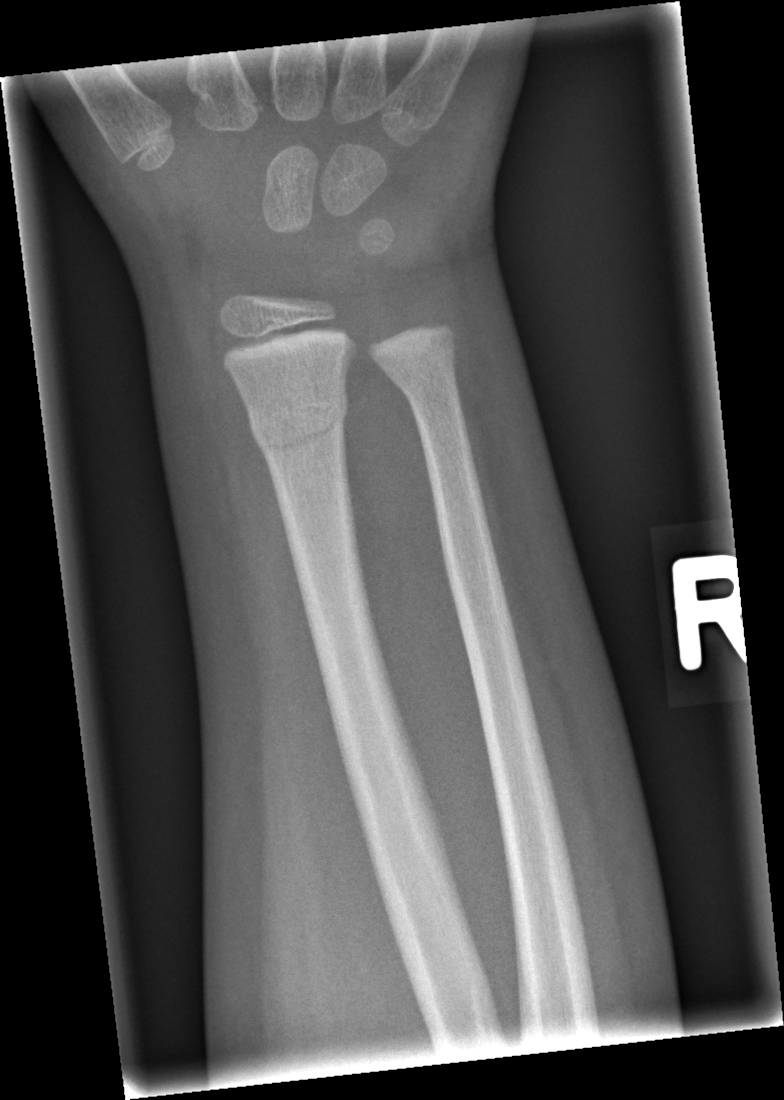 PA view, right wrist X-ray, 6.4-year-old boy, 784 by 1100 pixels —
{"_coords": "coordinates are [x1, y1, x2, y2] in image pixels", "ao": "23-M/3.1", "fracture": "<245,385>-<351,457> <388,350>-<463,407>"}